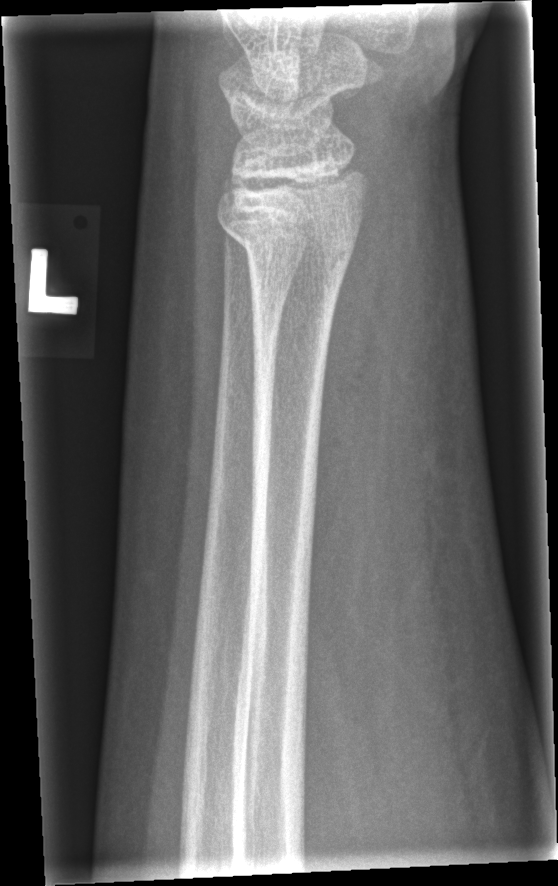
Lateral view, L plain radiograph of the wrist, image size 558x886 —
Fx = 1 @ bbox(215, 204, 365, 281)
AO classification = 23r-M/2.1; 23u-E/7